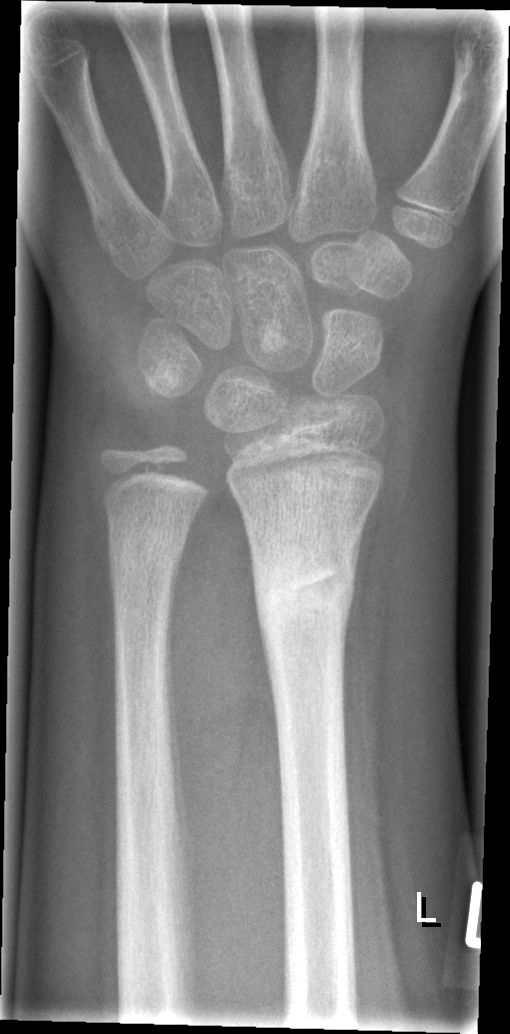

Posteroanterior projection; L wrist XR; age 9.1 y, female; follow-up study; detector: Siemens; image width 73.4 mm —
  fracture: [252, 532, 360, 659], [106, 527, 191, 582]
  osteopenia: present
  ao: 23-M/2.1